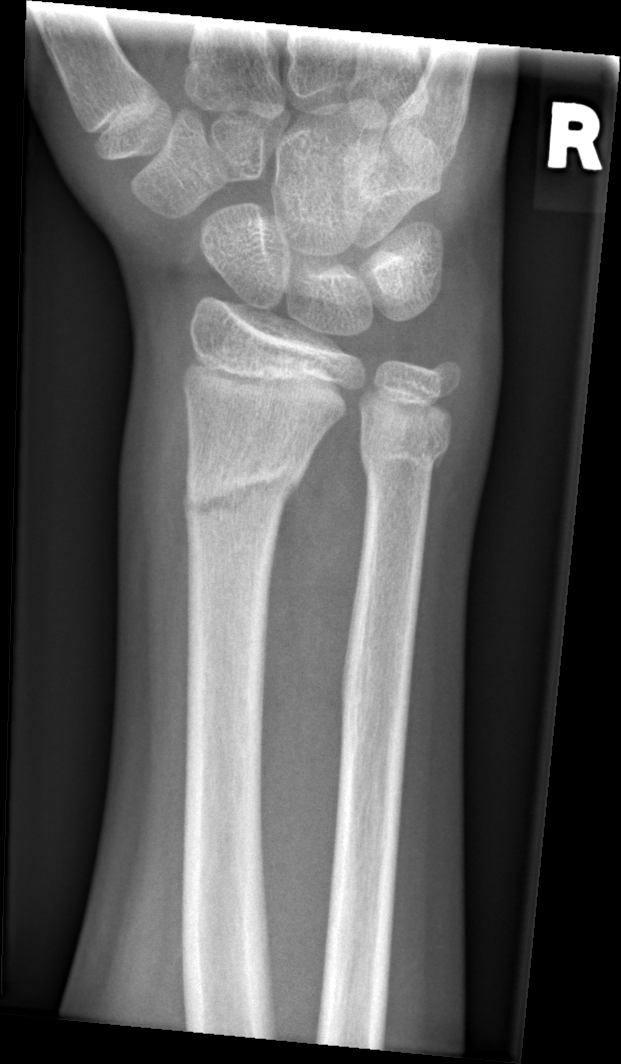
Frontal view | right pediatric wrist radiograph | age 8.4 y, girl | index exam.
AO code: 23-M/3.1
Fx: 2 @ bbox(181, 456, 303, 521), bbox(358, 435, 451, 488)